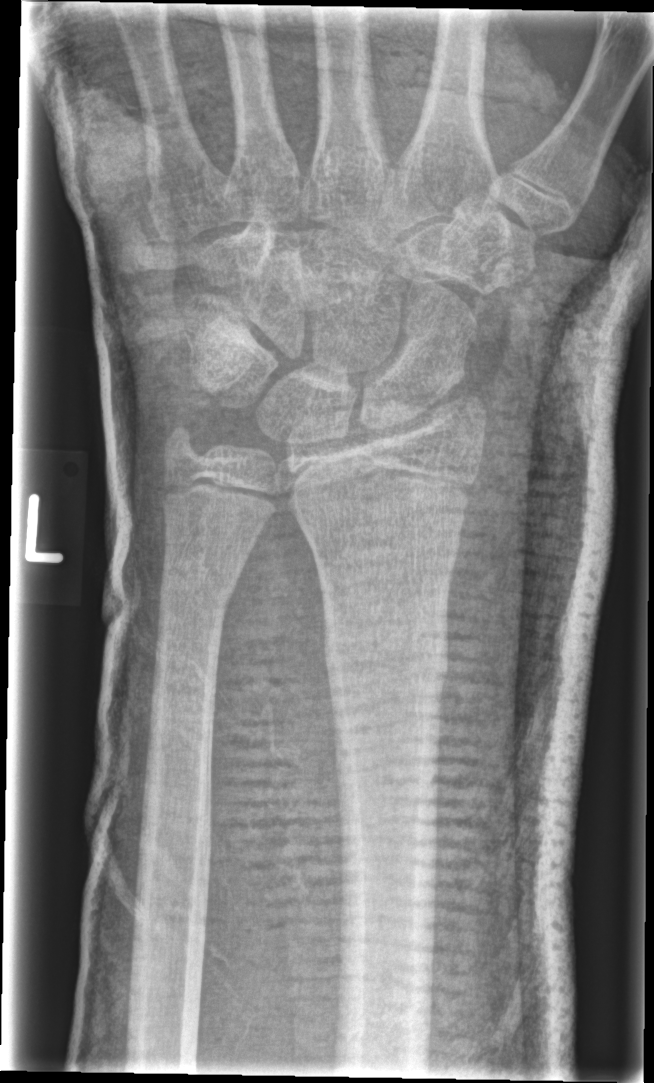 L wrist XR, AP projection, follow-up, cast in situ.
- Pixel coordinates, top-left origin, xyxy.
- Two bone fractures at (left=319, top=605, right=453, bottom=703); (left=155, top=563, right=241, bottom=628).